PA/AP | left wrist radiograph | image width 91.0 mm: 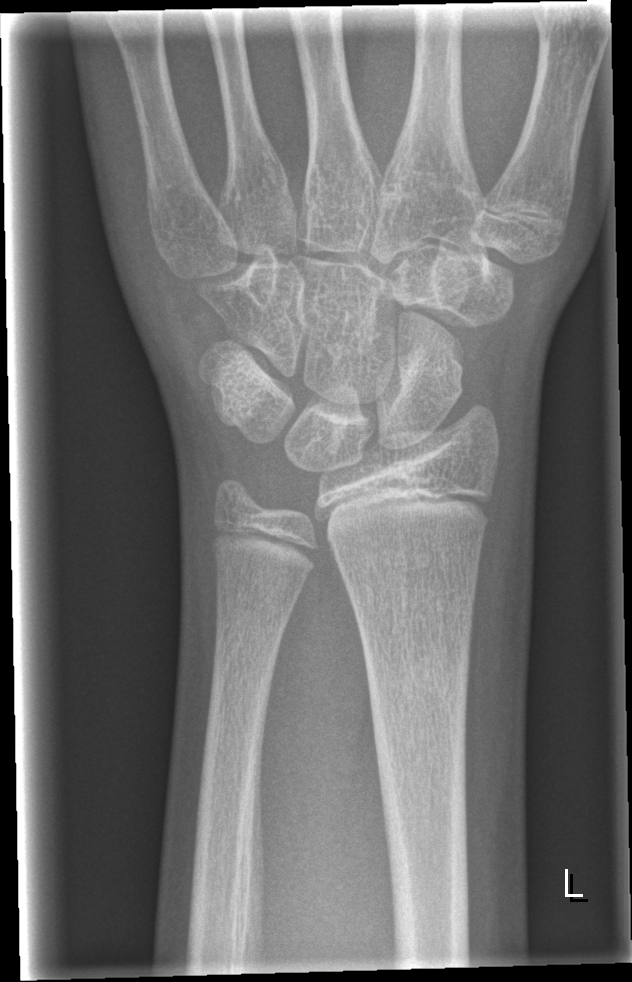
(coordinates are [x1, y1, x2, y2] in image pixels)
AO code = 23r-M/2.1
bone fracture = (362, 642, 477, 727)